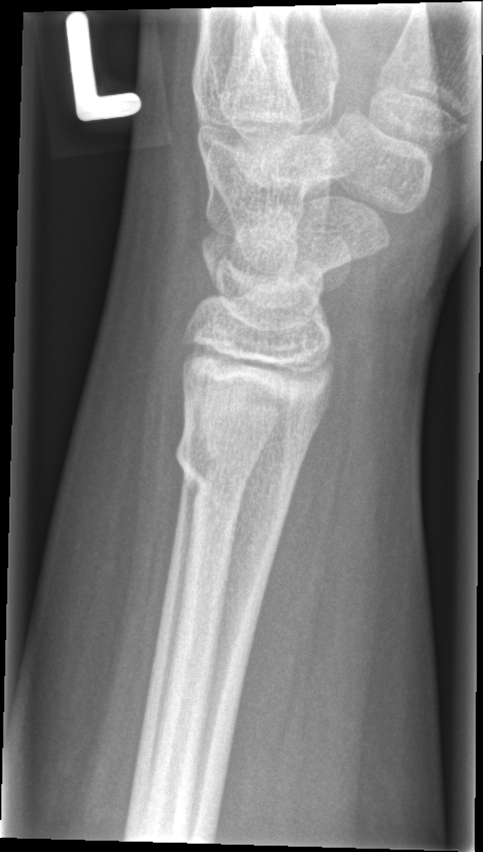

Lat view | L wrist radiograph —
Bone fracture: 1 @ (left=171, top=420, right=301, bottom=519)
AO code: 23r-M/2.1